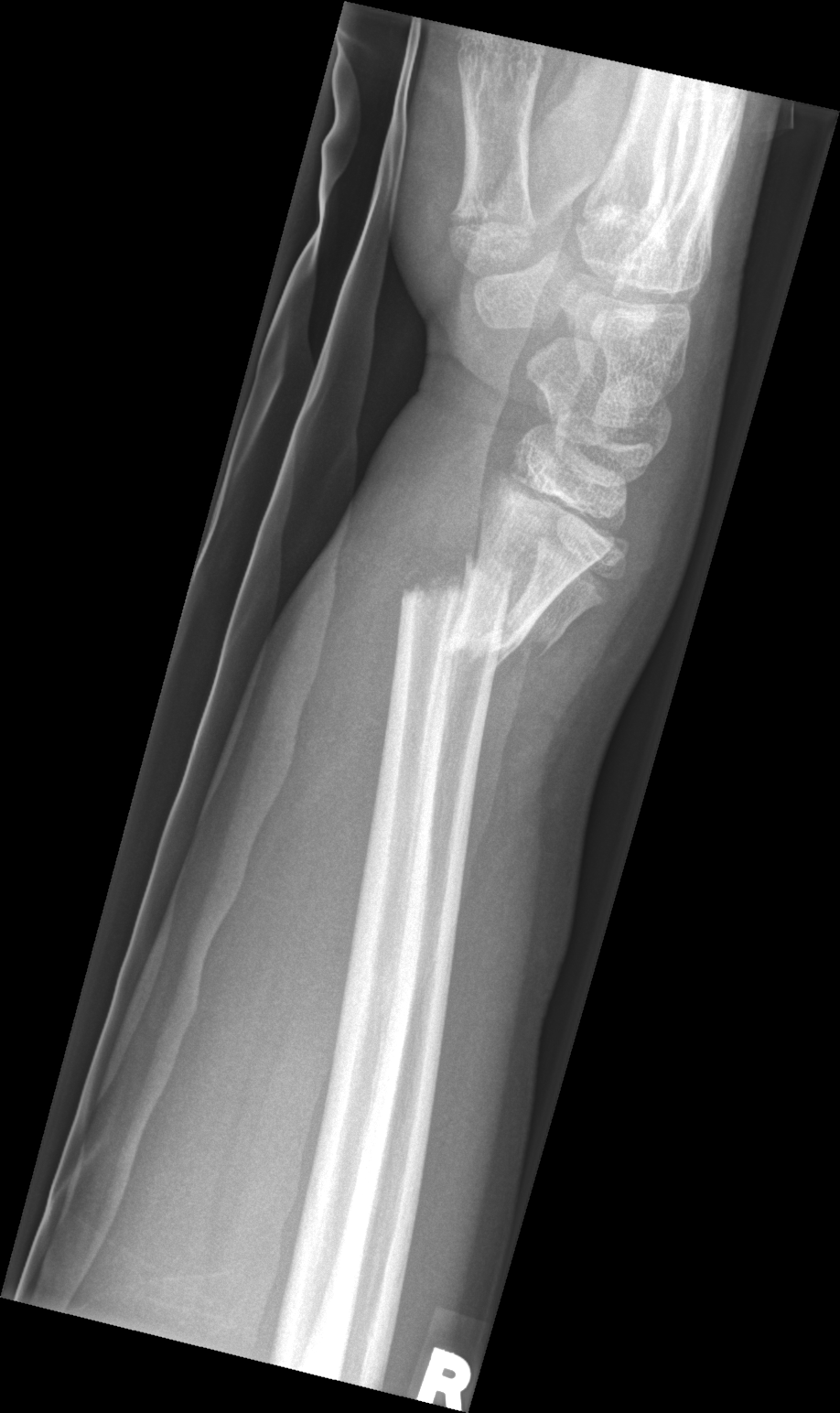

Lateral projection; right wrist plain radiograph of the wrist:
FINDINGS: (boxes as x1,y1,x2,y2 (top-left / bottom-right, pixel units)) AO code 23-M/3.1. Two Fx at bbox(390, 543, 519, 670); bbox(431, 563, 563, 685).